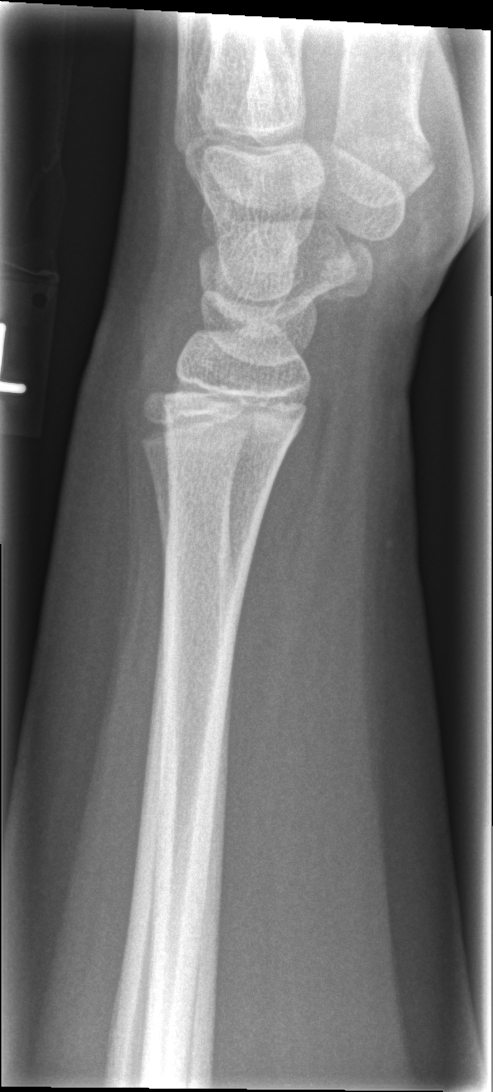 Lateral | left pediatric wrist radiograph
No fracture annotation.